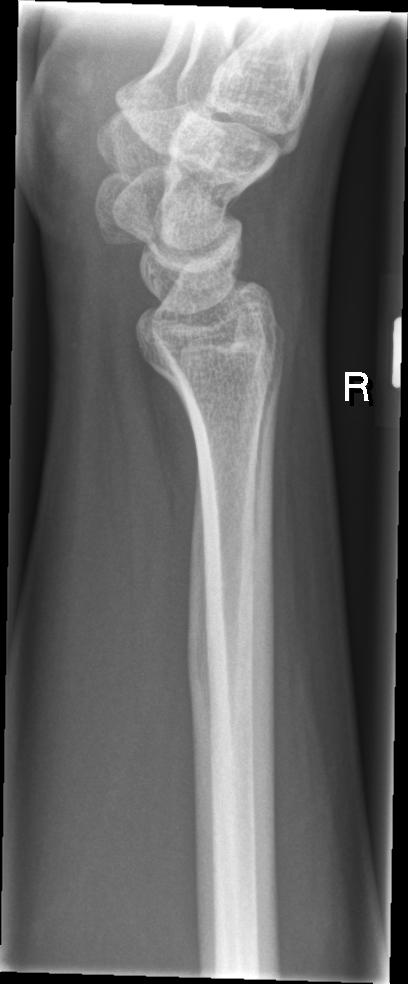

Right wrist XR | lat | 17.6-year-old girl | index exam | 408 by 984 pixels.
Q: Fracture present?
A: No Fx annotated